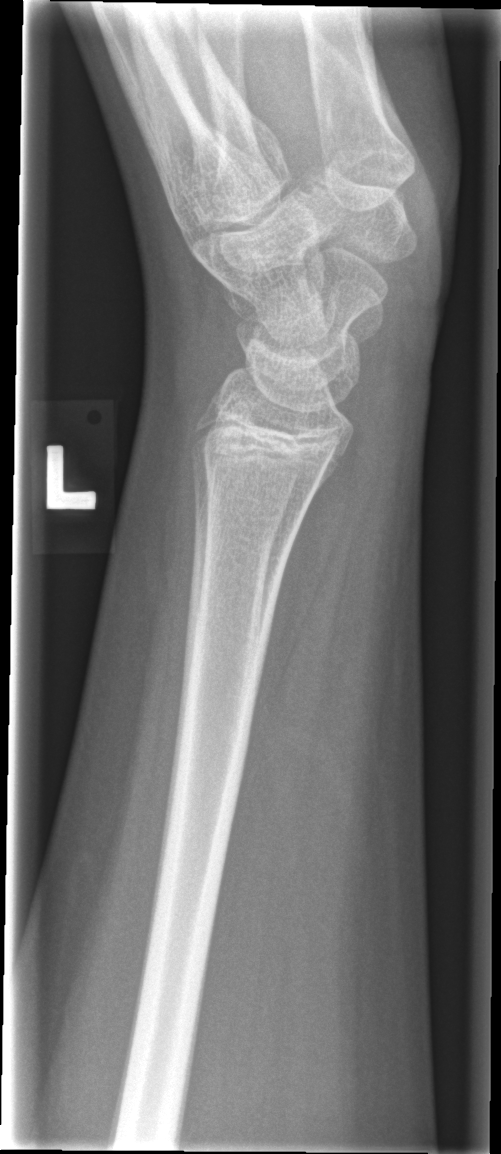

Left wrist plain film · lat · presentation radiograph · 72.1 mm image width
Q: Any fracture seen?
A: No fracture bounding box